Left wrist XR, AP view, follow-up: 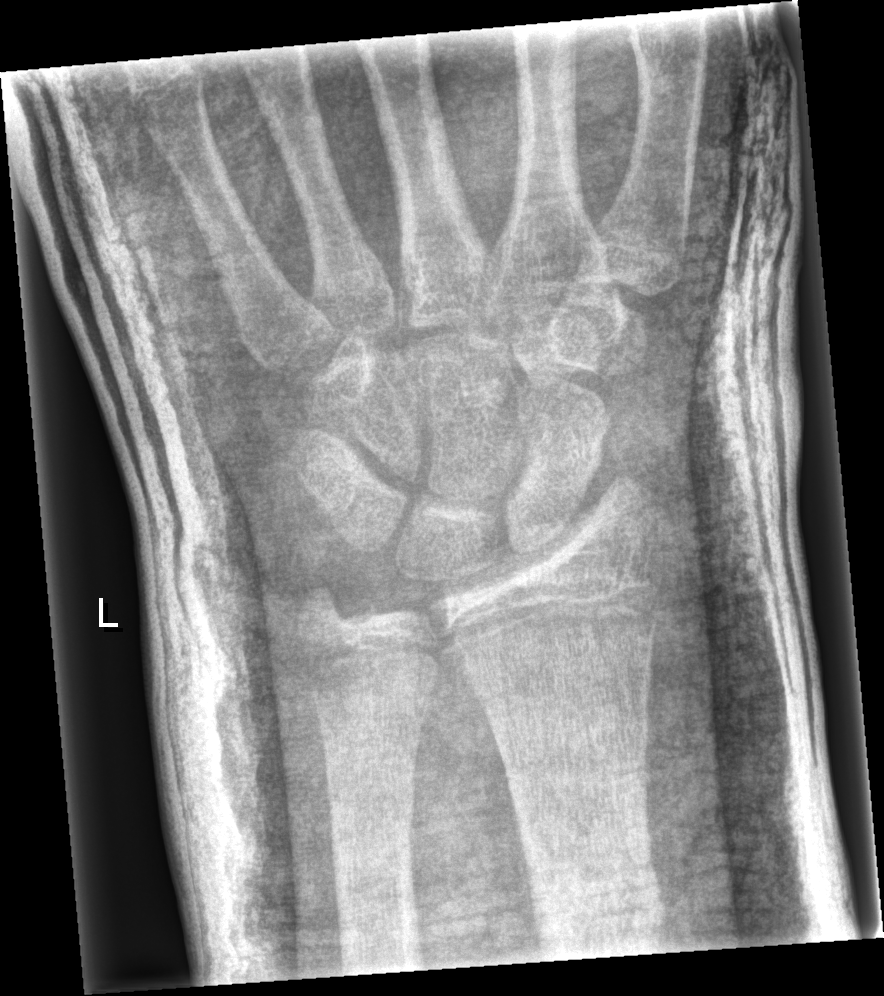

{
  "fracture": "[x1=525, y1=876, x2=675, y2=954]; [x1=325, y1=773, x2=418, y2=854]"
}